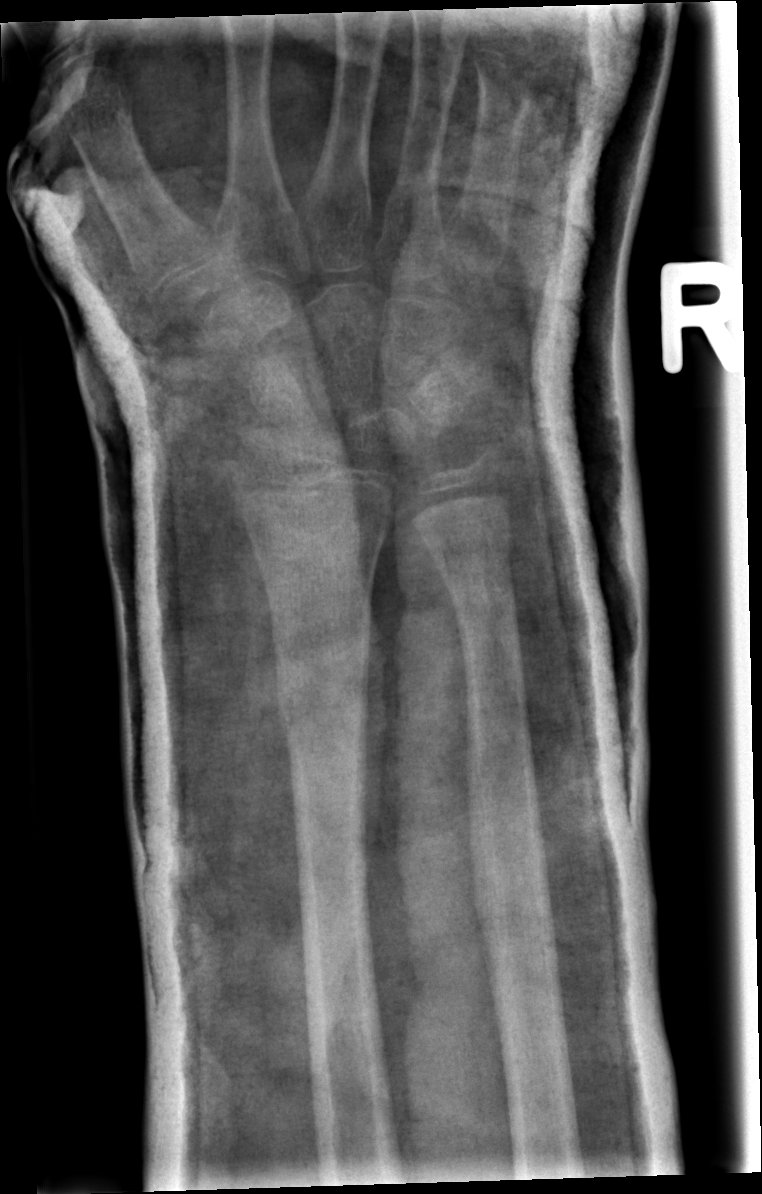

R plain radiograph of the wrist · posteroanterior projection:
bone fracture: 2 @ bbox(276, 665, 374, 736); bbox(431, 530, 515, 588)